R plain radiograph of the wrist, age 12.5 y, boy, presentation radiograph, image size 564x1204. 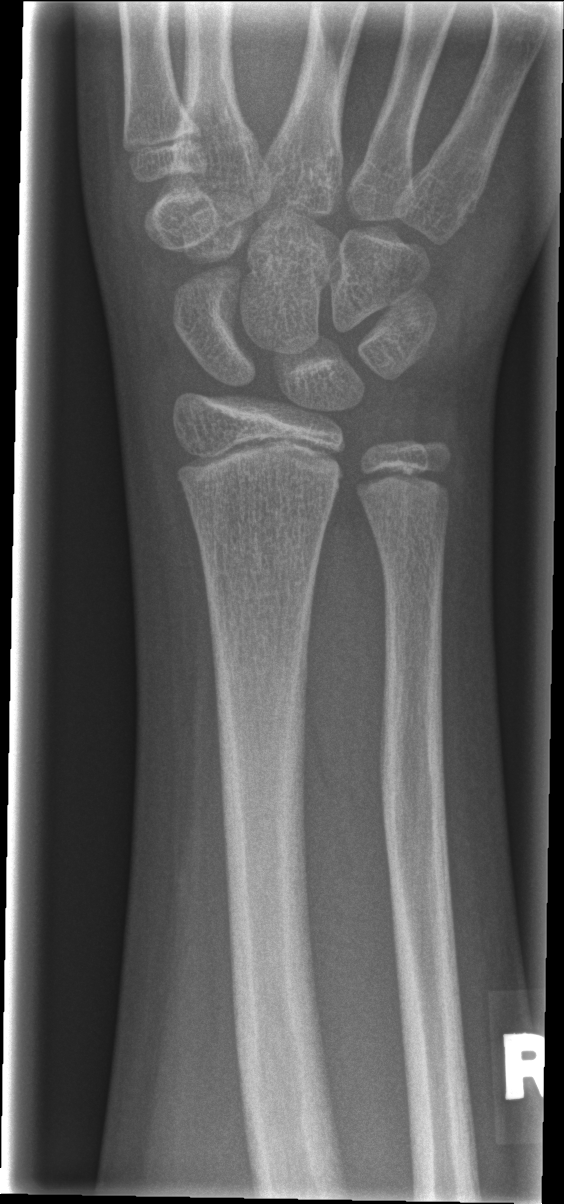

Fx: none.